Left wrist plain radiograph of the wrist; PA/AP; subsequent exam; image width 116.4 mm; 808x1396: 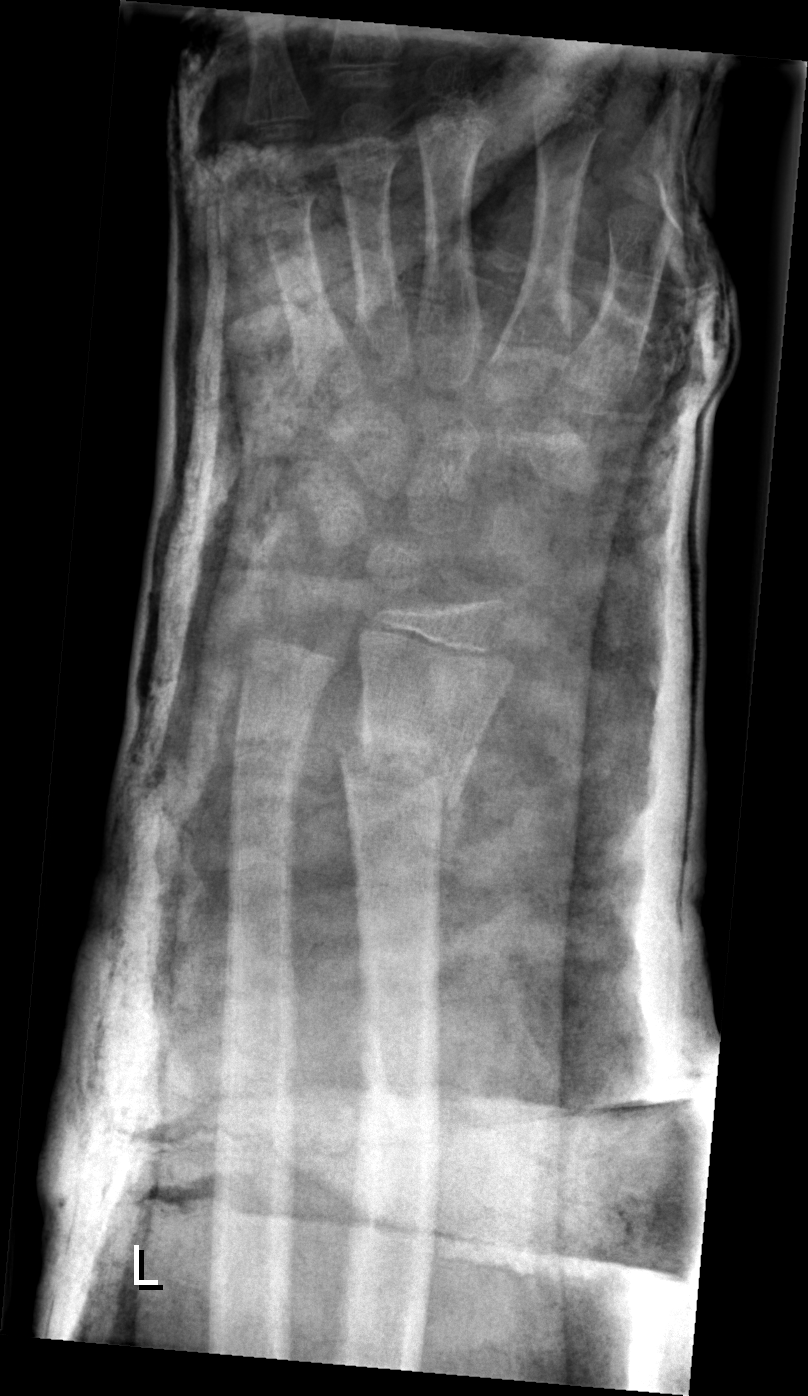
FINDINGS — Fx: [334, 706, 474, 883] [231, 714, 313, 802]. Periosteal thickening: [438, 755, 477, 954]; [291, 697, 321, 885].